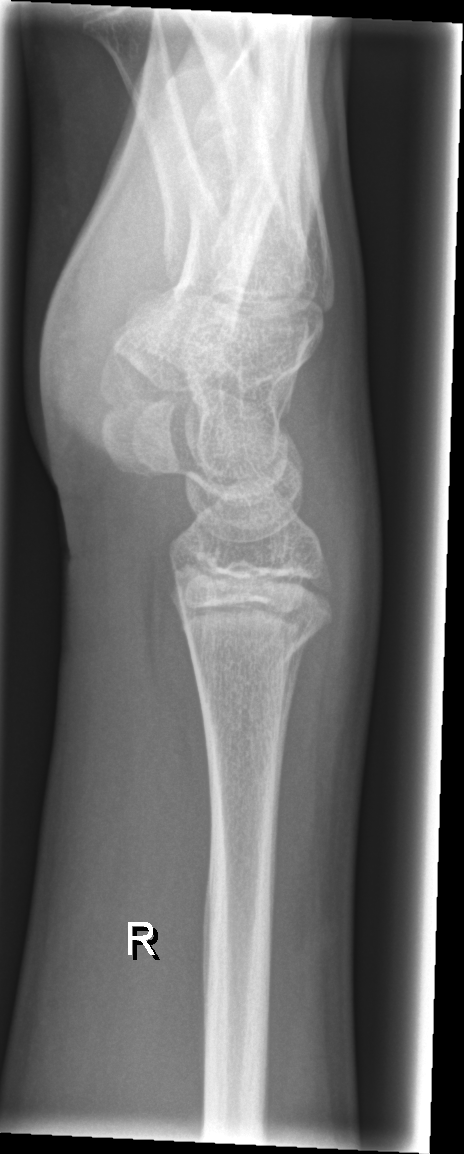 Right wrist plain film · lateral projection · 14.8y M · presentation radiograph · acquired on Siemens · image size 464x1154:
Q: Locate any fractures.
A: Fracture: [x1=181, y1=607, x2=334, y2=683]